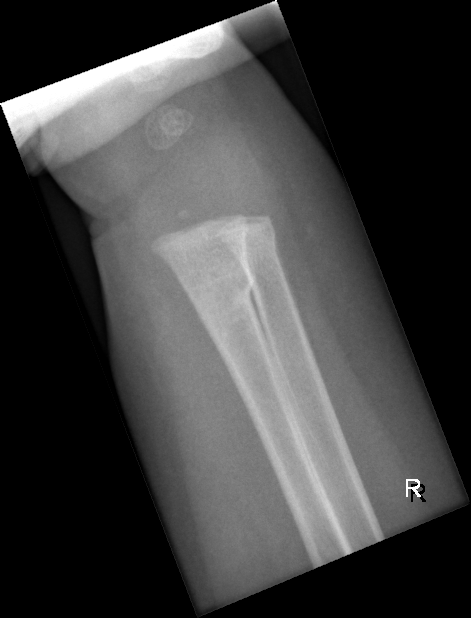
Lat projection; Rt plain radiograph of the wrist; index exam:
(bounding boxes in image-pixel xyxy)
Fracture = 2 @ <180,258>-<258,324>, <219,223>-<281,270>
AO/OTA = 23-M/2.1